Frontal view · L plain radiograph of the wrist —
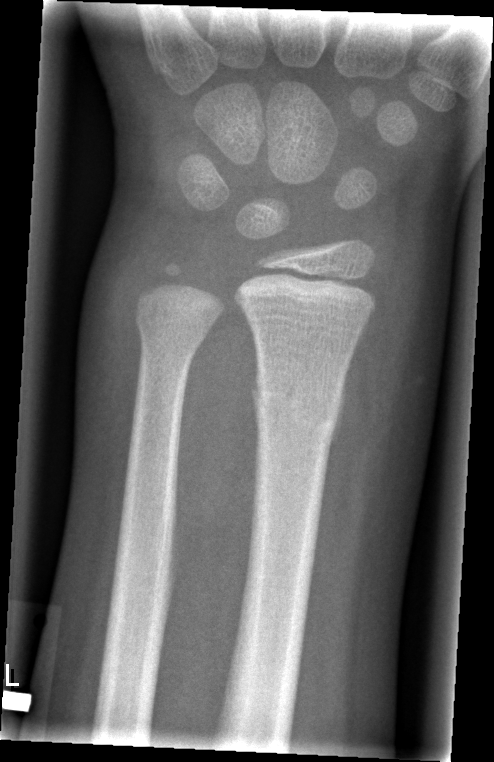 (coordinates are [x1, y1, x2, y2] in image pixels)
Q: Any soft-tissue swelling?
A: Two soft-tissue findings at <343,216>-<443,475>, <78,196>-<158,420>
Q: Locate any fractures.
A: Fracture identified at <247,371>-<345,450>, <130,304>-<220,353>
Q: AO code?
A: AO code 23r-M/3.1; 23u-M/2.1